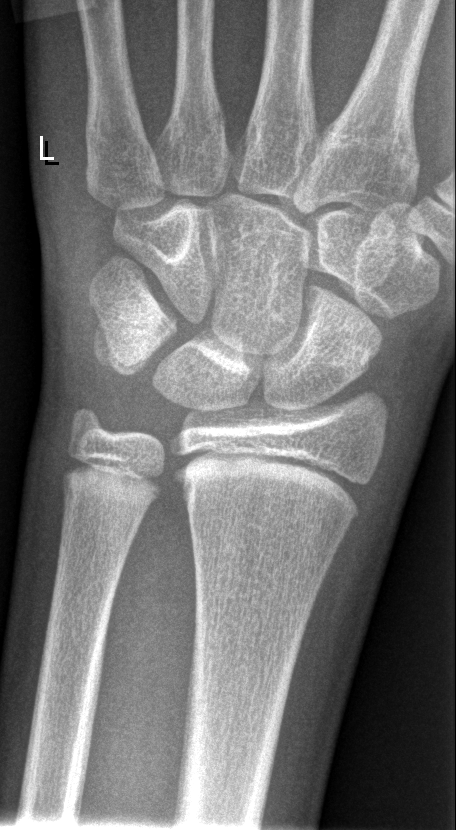 Left wrist X-ray | posteroanterior projection | 12.8-year-old male | Siemens
Fx: none.